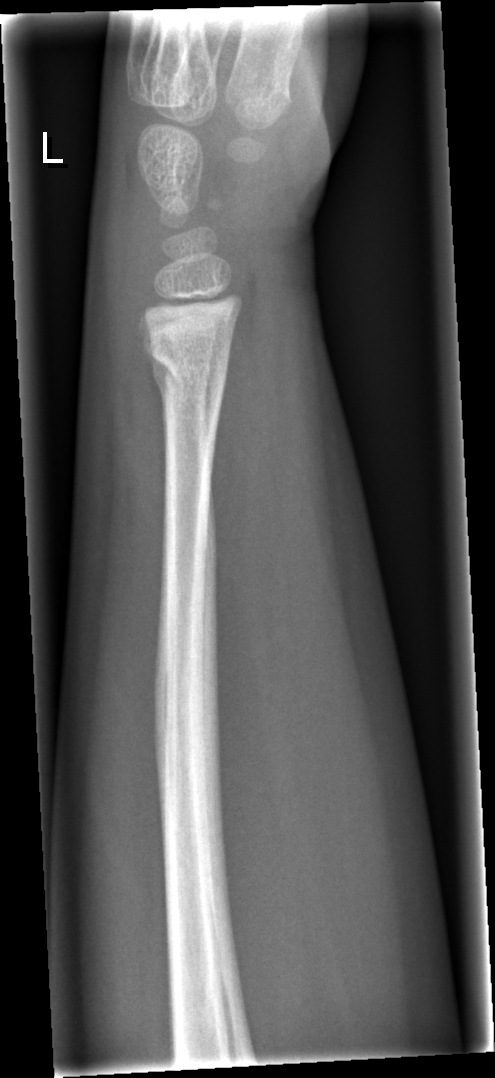 Lat, L wrist X-ray, presentation radiograph:
* Bounding boxes in image-pixel xyxy.
* Bone fracture identified at <144,338>-<230,400>.
* AO code 23-M/2.1.